PA/AP view, R plain radiograph of the wrist, Siemens: 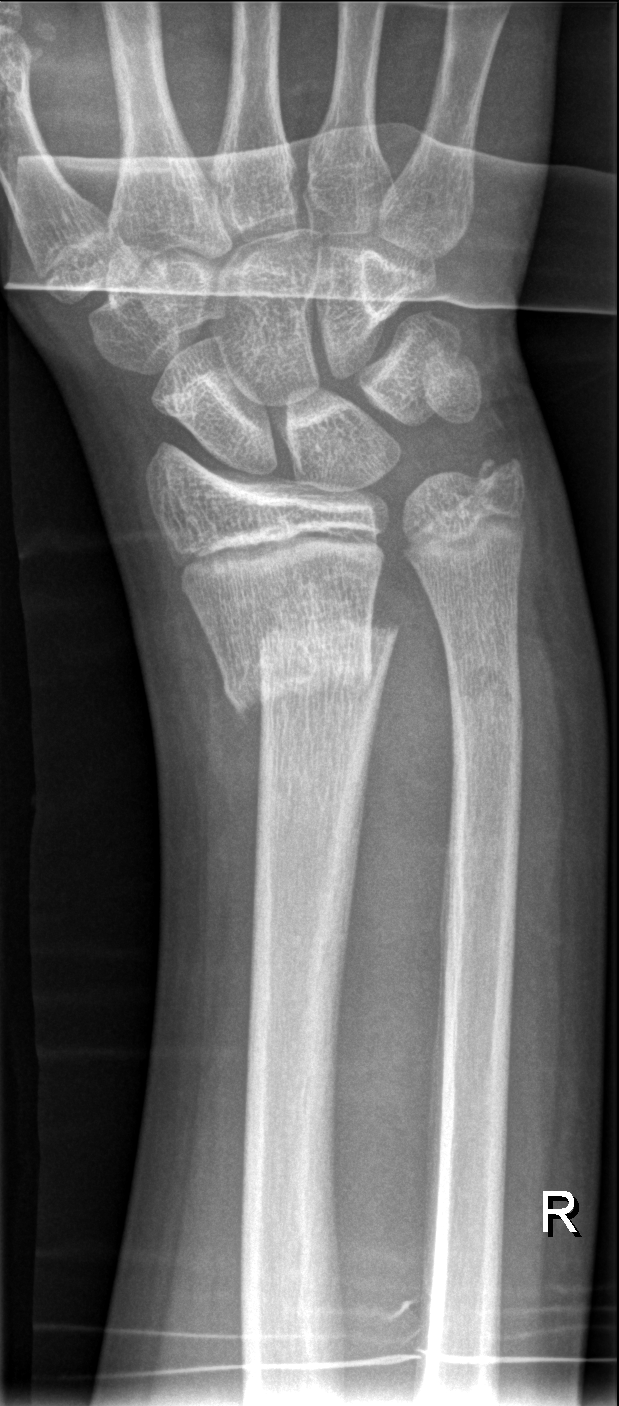
(coordinates are [x1, y1, x2, y2] in image pixels)
Q: Is there a fracture?
A: Fracture identified at bbox(220, 610, 403, 723), bbox(445, 646, 525, 725), bbox(473, 446, 533, 503)